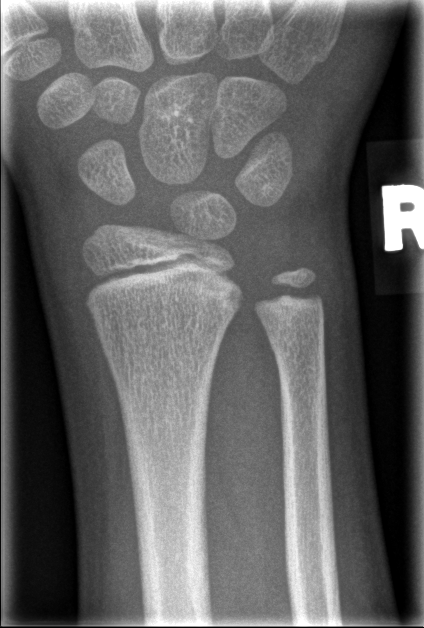
Right wrist plain film, PA/AP view, female, 9.3 yo, Siemens —
Q: Is there a fracture?
A: No fracture bounding box